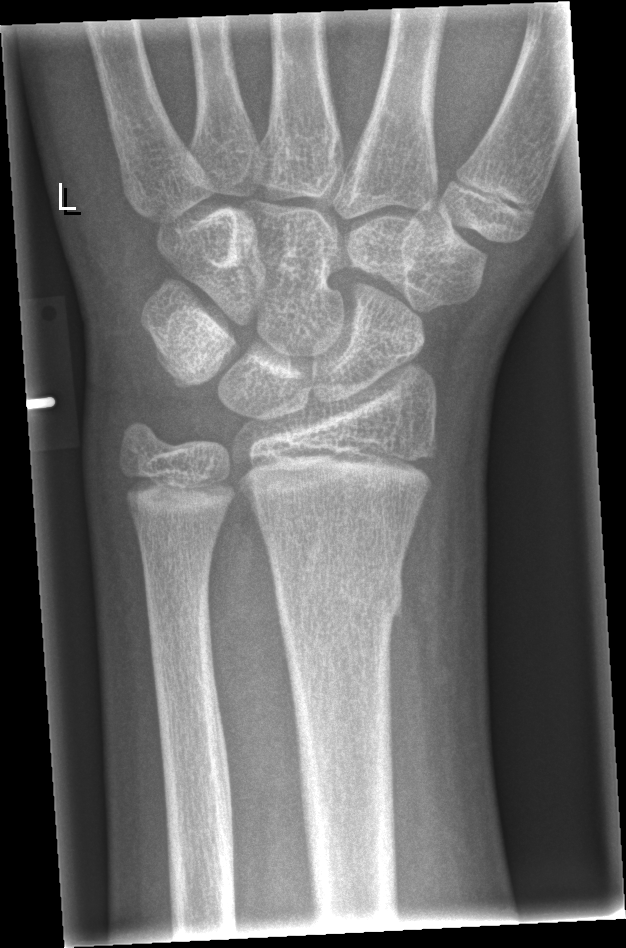 Posteroanterior projection, left pediatric wrist radiograph, 10.1y M, image 90.1 mm wide
fracture: 1 @ [x1=274, y1=549, x2=406, y2=625]
AO code: 23r-M/2.1